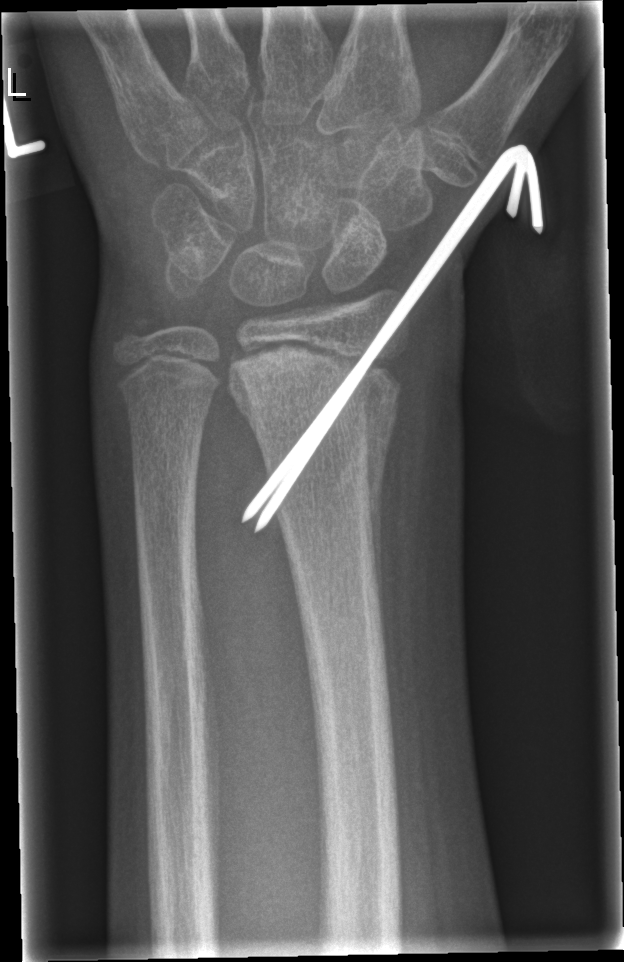 Left wrist XR · frontal projection · follow-up · Siemens
Q: Bone density?
A: Osteopenic
Q: Locate any periosteal reaction.
A: Periosteal new bone: (361, 365, 402, 662)
Q: Is there any metallic hardware?
A: Metallic hardware — (242, 145, 543, 533)
Q: Any fracture seen?
A: Two Fx at (224, 339, 407, 513); (106, 312, 152, 357)